Right wrist plain radiograph of the wrist | lat | female, 13 yo | 496x954:

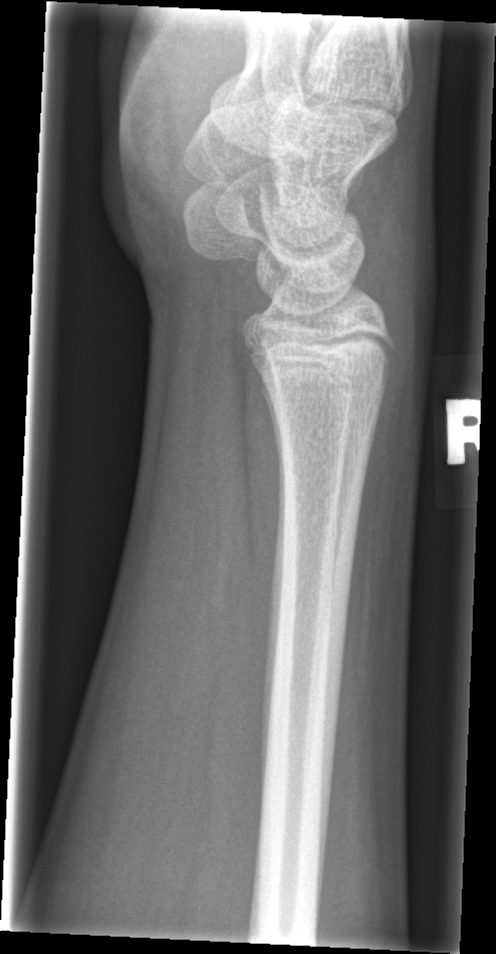

Fracture: none labeled.